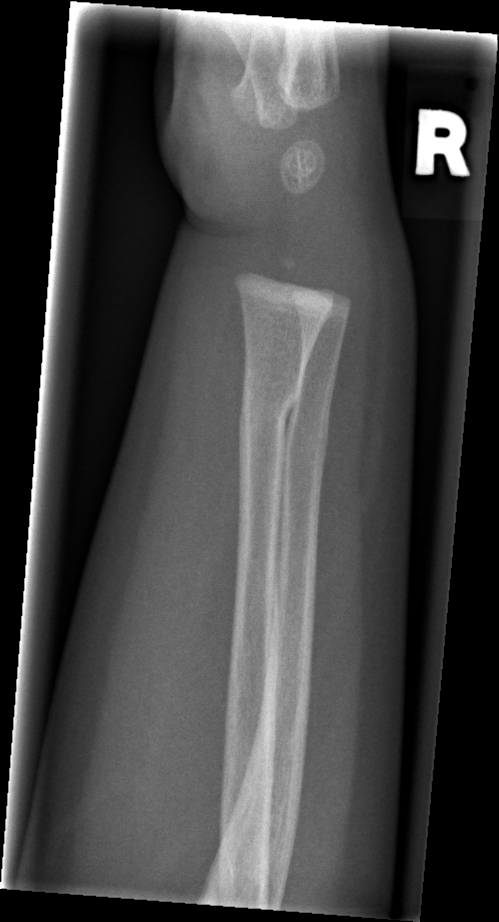

Right wrist XR · lateral · 1.6y M · image size 499x922 —
(bounding boxes in image-pixel xyxy)
AO classification = 23-M/2.1
fracture = 2 @ [236, 377, 303, 434], [282, 418, 332, 468]